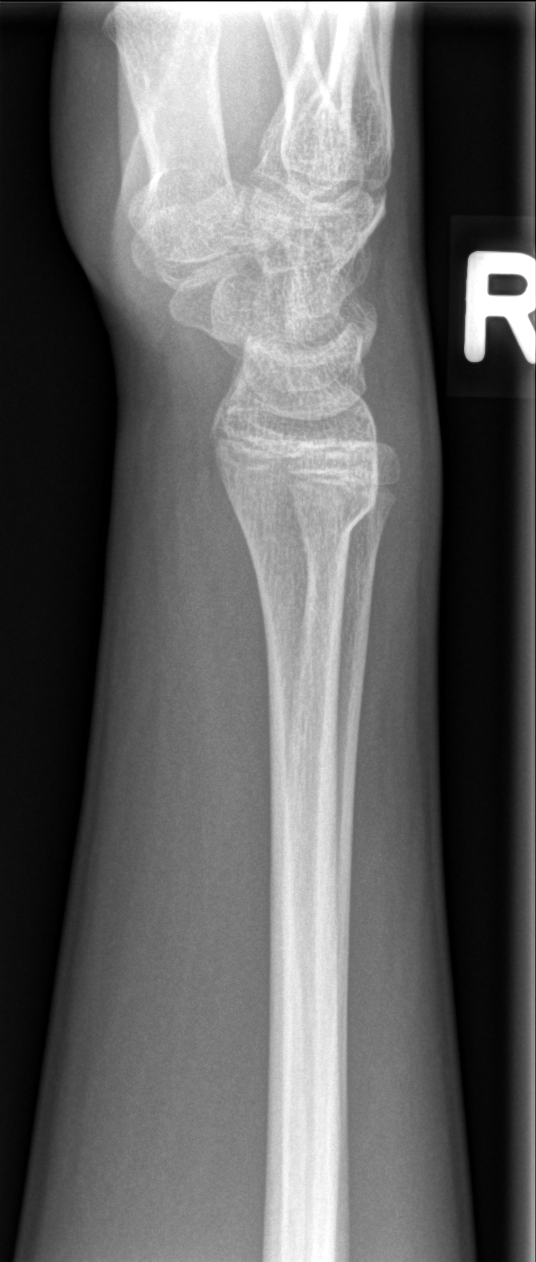
Right wrist XR | lateral projection | initial study
Q: Fracture present?
A: Bone fracture identified at <226,477>-<386,557>
Q: What is the AO/OTA classification?
A: Fracture classified AO/OTA 23r-M/2.1